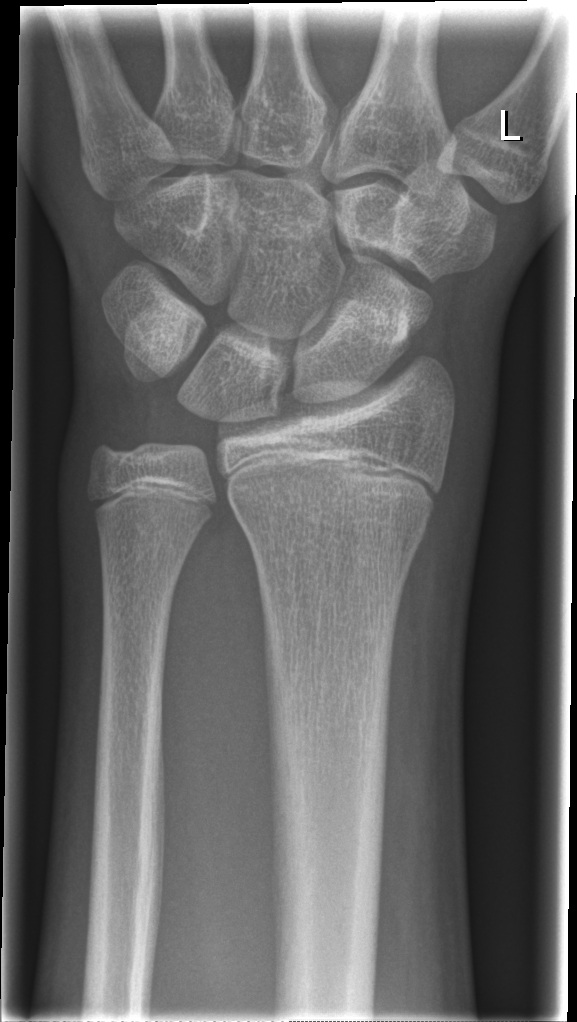
AP projection; L wrist radiograph.
Q: Any fracture seen?
A: Fracture present but not clearly seen in this view
Q: What is the AO/OTA classification?
A: Fracture classified AO/OTA 23r-M/2.1